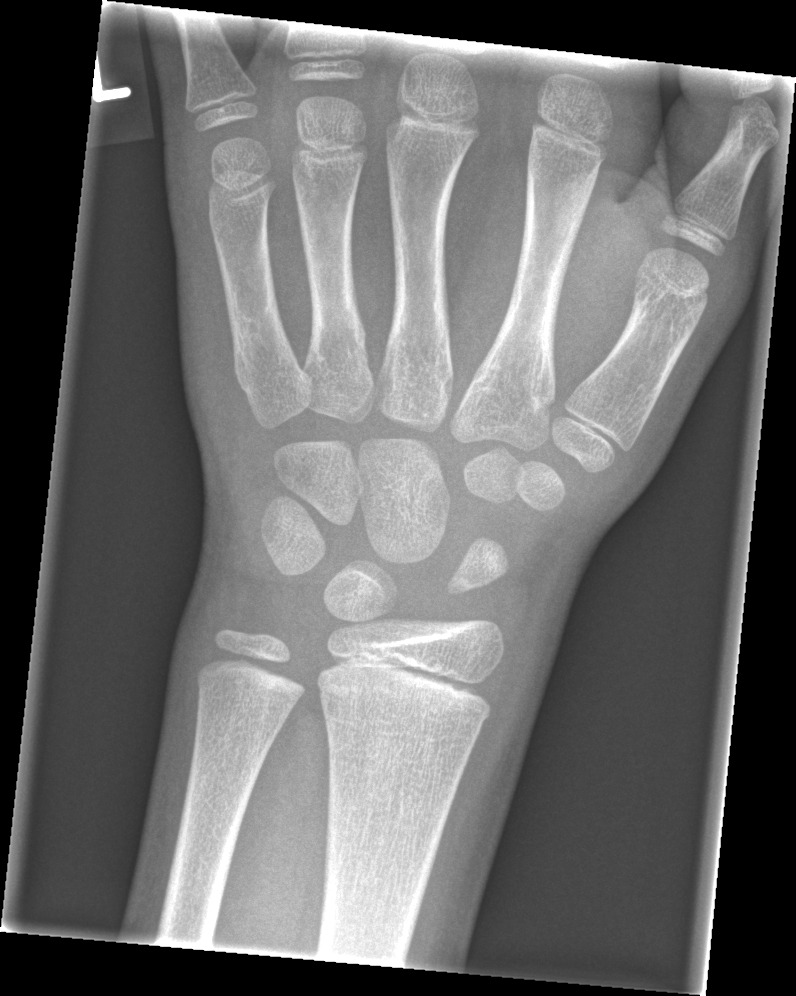
Frontal view | left plain radiograph of the wrist | Siemens | 114.6 mm image width
- Fx: none.